Rt wrist XR, AP, index exam, findings marked uncertain by the reading radiologist, detector: Siemens

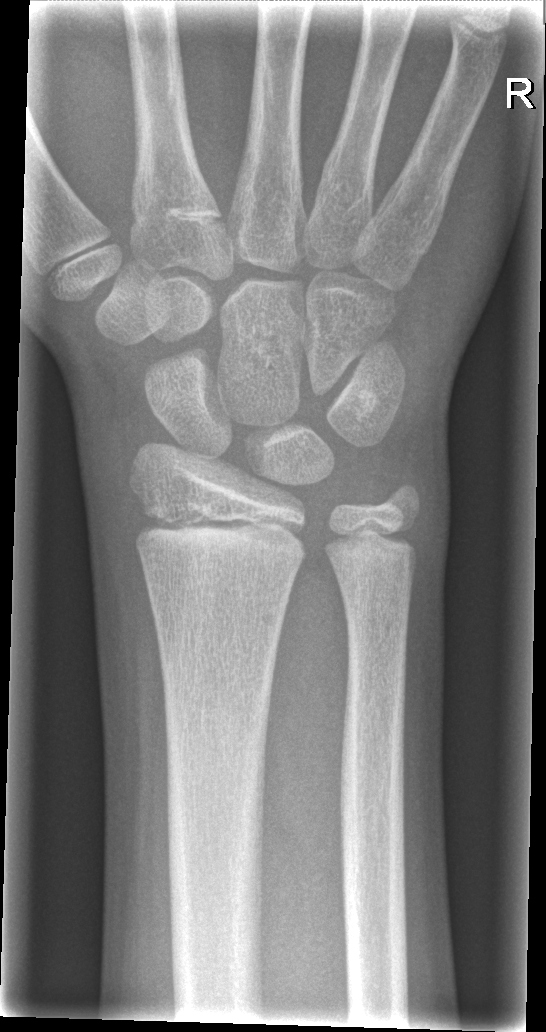 Fx: none.